Left wrist X-ray | lat projection.
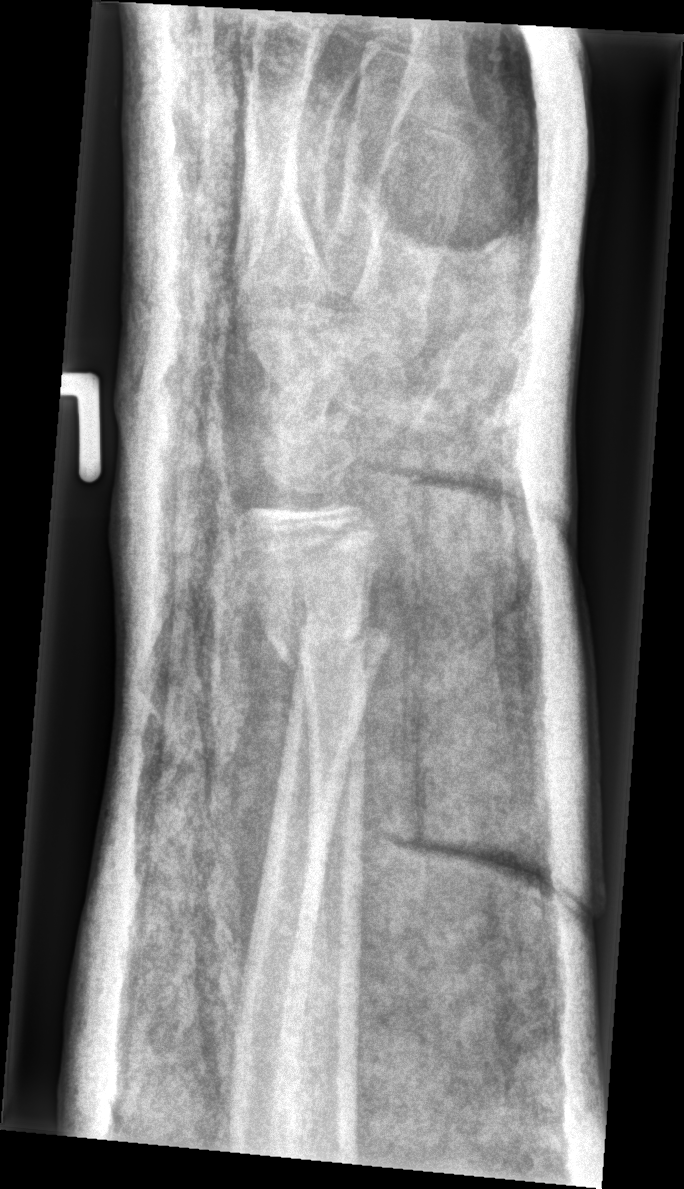 AO/OTA = 23-M/3.1; 23u-E/7
fracture = 1 @ <259,597>-<396,692>